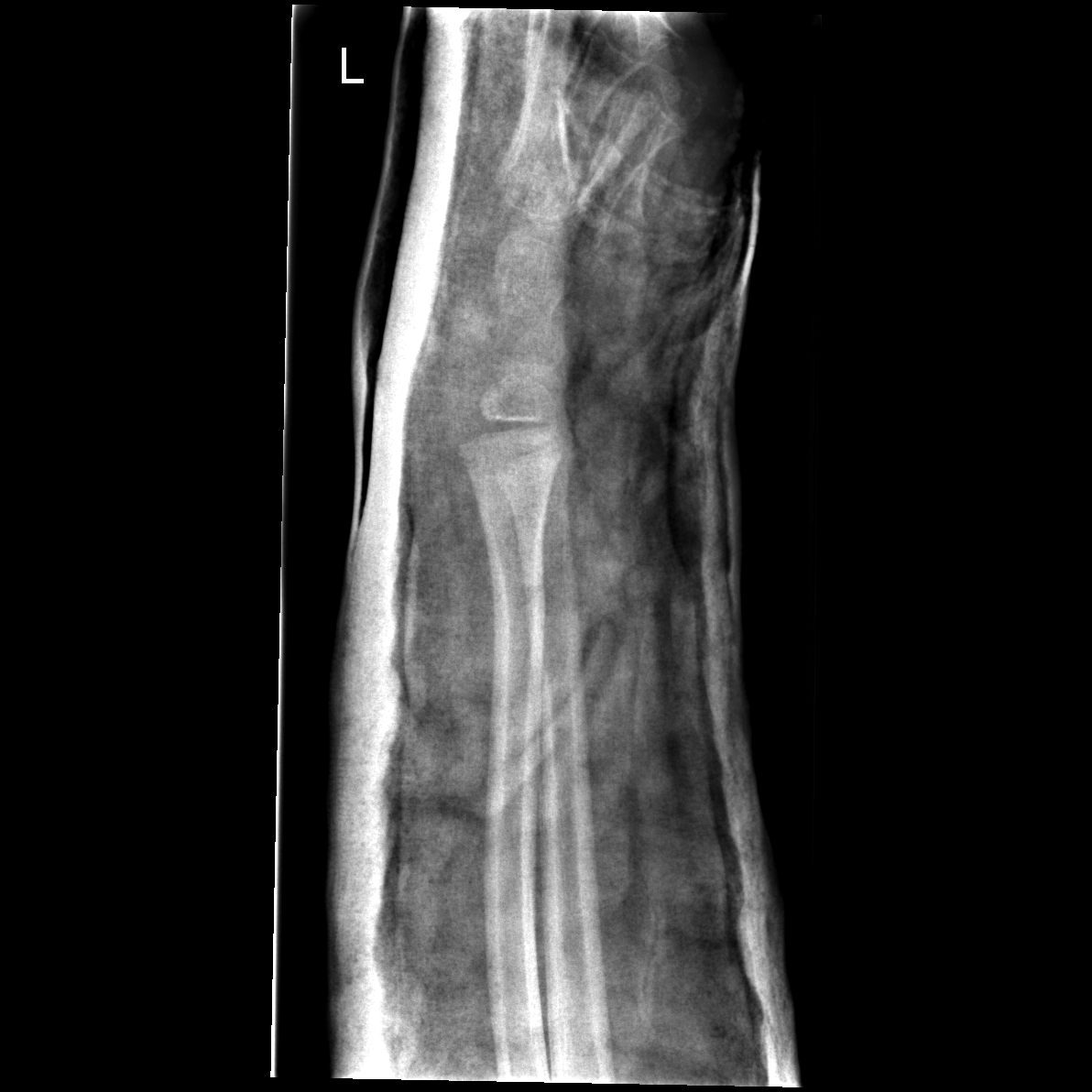

Lt wrist X-ray | lat projection | in cast | image size 1092x1092:
• Pixel coordinates, top-left origin, xyxy.
• One Fx at 486 570 550 629.